Lateral projection, Lt plain radiograph of the wrist 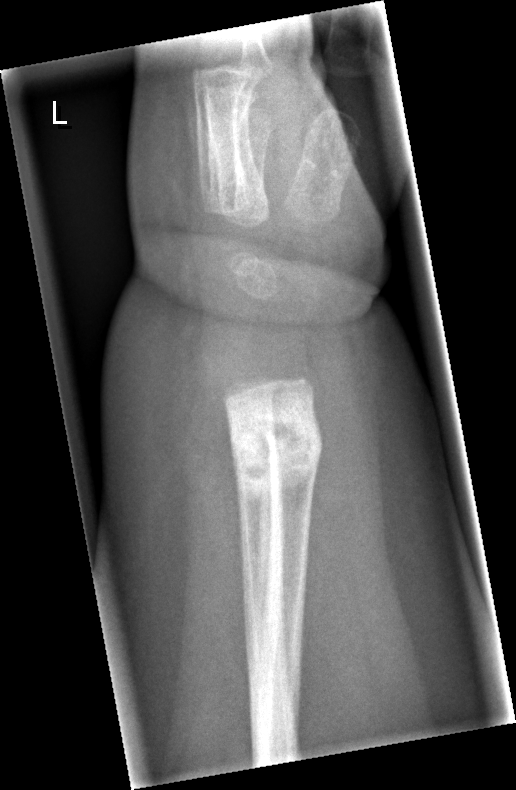
Bounding boxes in image-pixel xyxy.
Decreased bone density (osteopenia).
One fracture at [227, 429, 327, 474].
Periosteal new bone — [226, 405, 277, 648].